L wrist X-ray · lat projection · pediatric patient (girl, age 8.5) · 51.7 mm image width

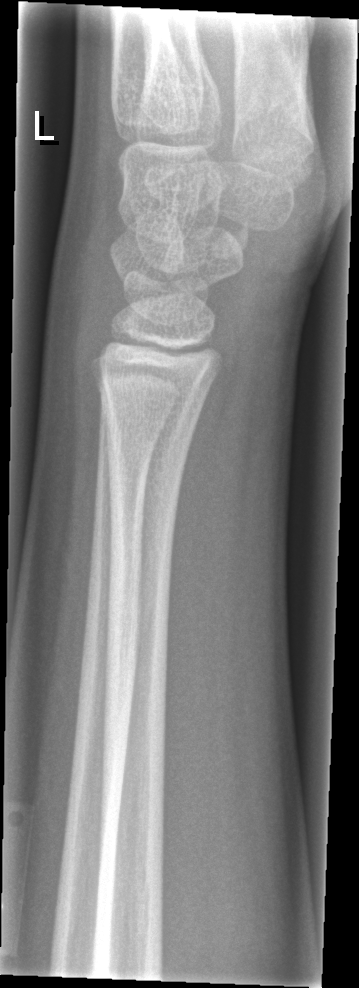 No fracture labeled.